Frontal view · right wrist plain radiograph of the wrist · age 12.4 y, male

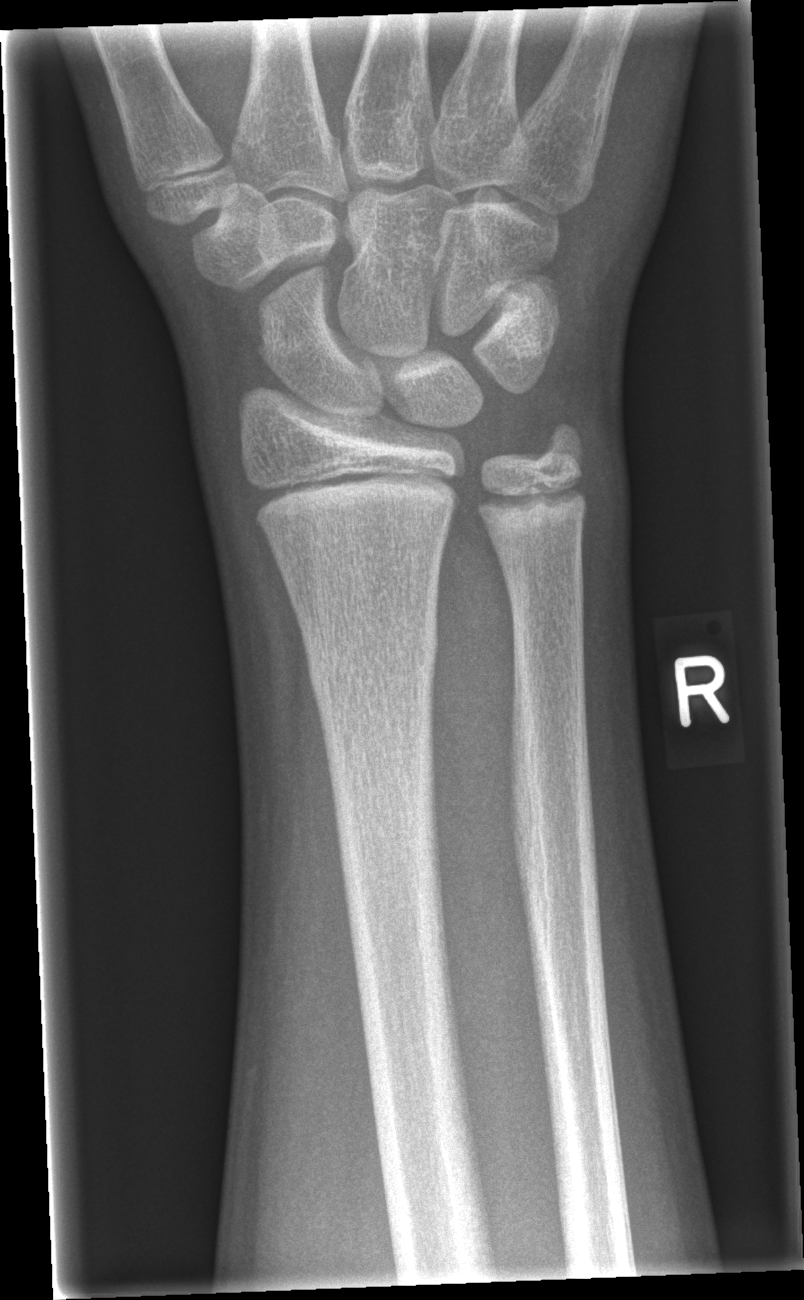

• Fx: (left=305, top=621, right=441, bottom=705).
• AO code 23r-M/2.1.